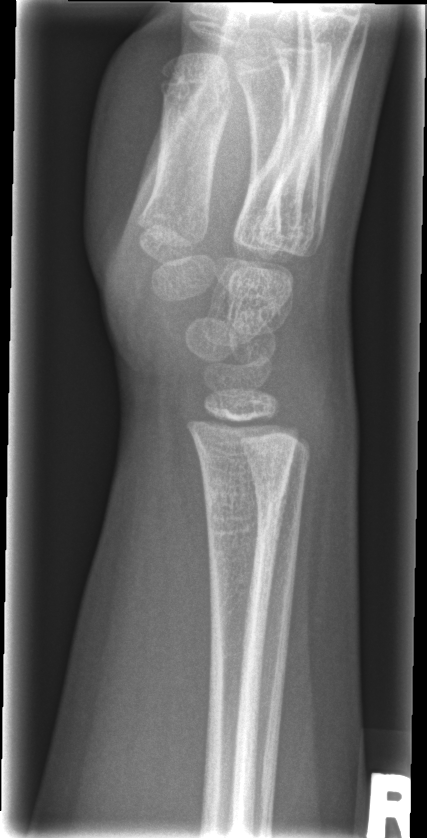
Right wrist XR · lat view · follow-up · 427x838 —
Findings: (pixel coordinates, top-left origin, xyxy) One Fx at 196,466,296,546. AO/OTA classification: 23r-M/2.1.